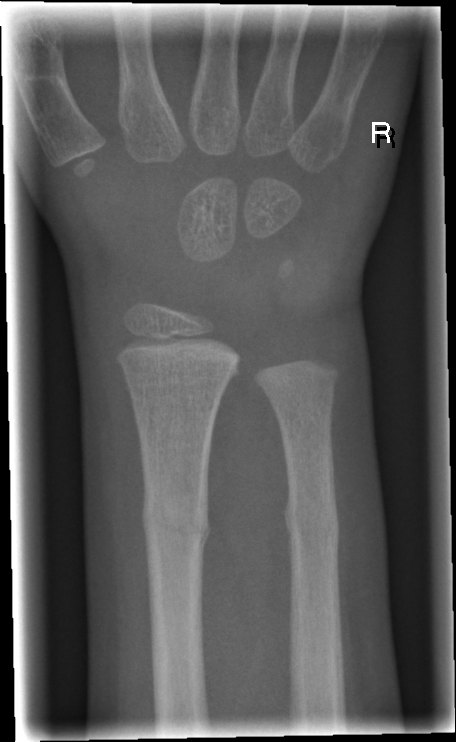

Rt wrist radiograph, AP, 4.6y M:
Bone fracture: 2 @ bbox(136, 488, 213, 551) bbox(282, 488, 343, 552)
AO/OTA: 23-M/3.1